AP projection · right wrist pediatric wrist radiograph

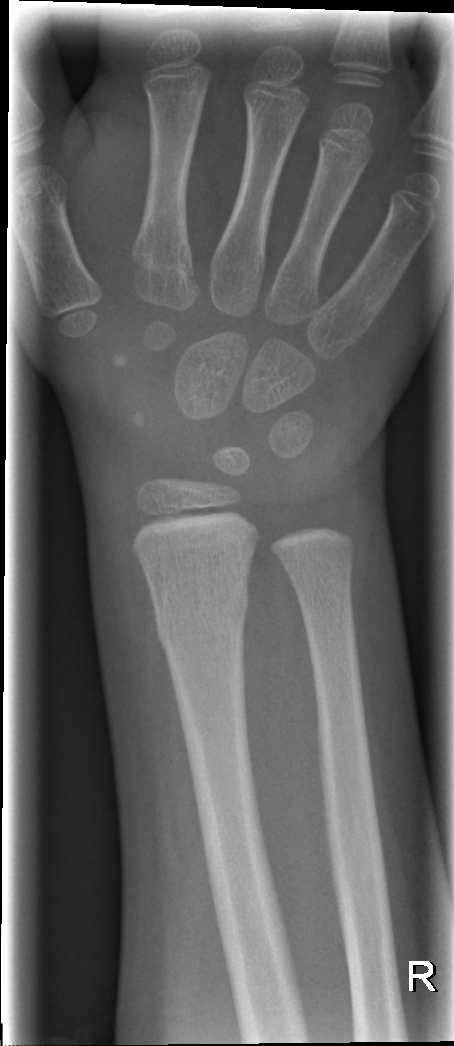 Pixel coordinates, top-left origin, xyxy. AO code 23r-M/2.1. Fracture: bbox(151, 580, 251, 654).